Posteroanterior view · L wrist plain film · age 8.4 y, female · subsequent exam:
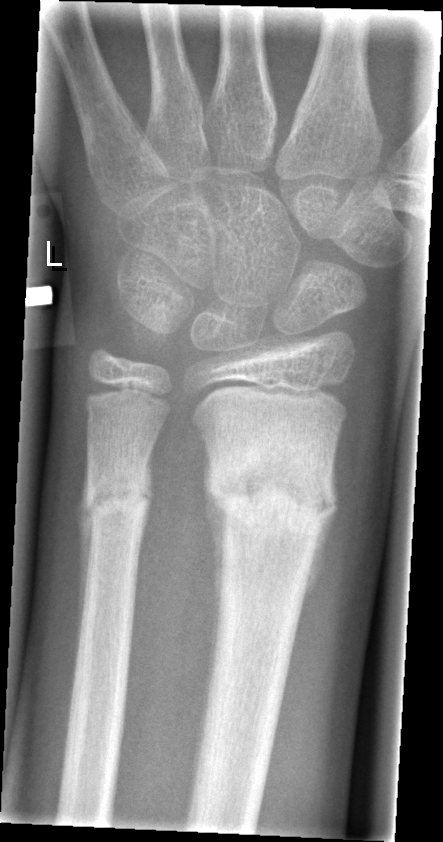 {
  "_coords": "boxes as x1,y1,x2,y2 (top-left / bottom-right, pixel units)",
  "fracture": "[x1=201, y1=439, x2=343, y2=537], [x1=81, y1=464, x2=154, y2=533]",
  "ao": "23-M/3.1",
  "periostealreaction": "[x1=299, y1=448, x2=339, y2=620] [x1=201, y1=436, x2=226, y2=660] [x1=74, y1=454, x2=94, y2=680] [x1=140, y1=448, x2=154, y2=547]",
  "osteopenia": "present"
}